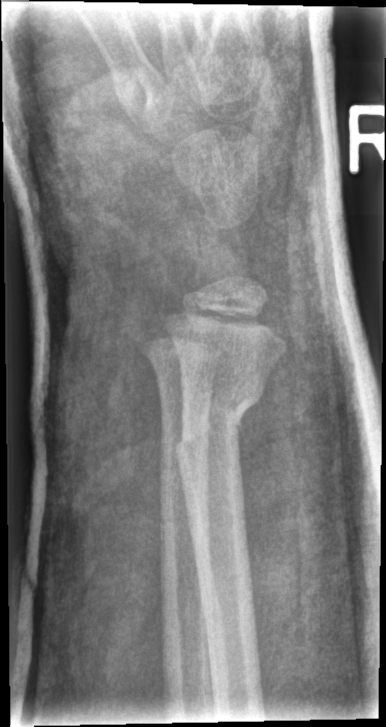 Rt pediatric wrist radiograph | lateral view | cast in situ —
{
  "_coords": "boxes as x1,y1,x2,y2 (top-left / bottom-right, pixel units)",
  "fracture": "1 @ 170 381 268 461",
  "ao": "23r-M/3.1"
}